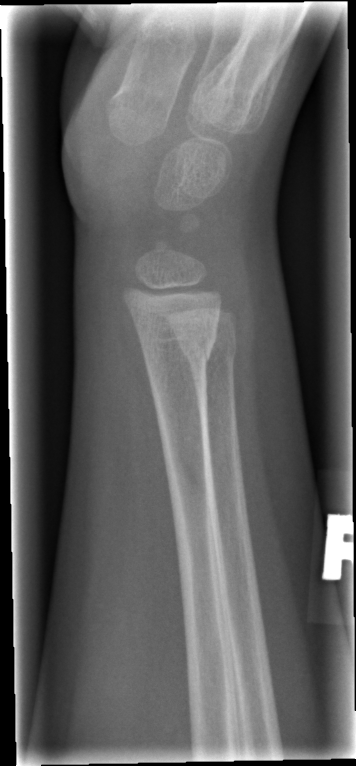 Lat projection · Rt wrist X-ray —
(pixel coordinates, top-left origin, xyxy)
Fx: bbox(135, 337, 216, 384); bbox(180, 332, 240, 369)
AO classification: 23-M/2.1